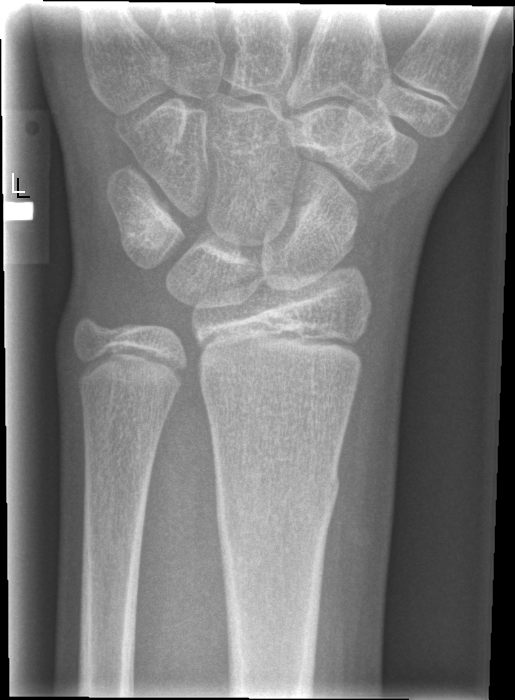
PA/AP projection, left wrist XR:
Fx identified at bbox(214, 463, 345, 532).